Lat | left plain radiograph of the wrist | boy, 11.3 yo | cast present | image 70.8 mm wide | image size 492x742:
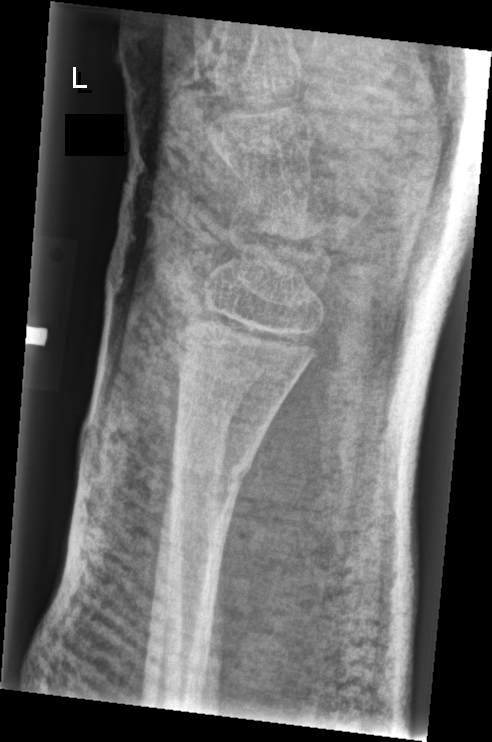 Findings: (boxes as x1,y1,x2,y2 (top-left / bottom-right, pixel units)) AO code 23-M/2.1. Fx: (left=167, top=439, right=259, bottom=509).